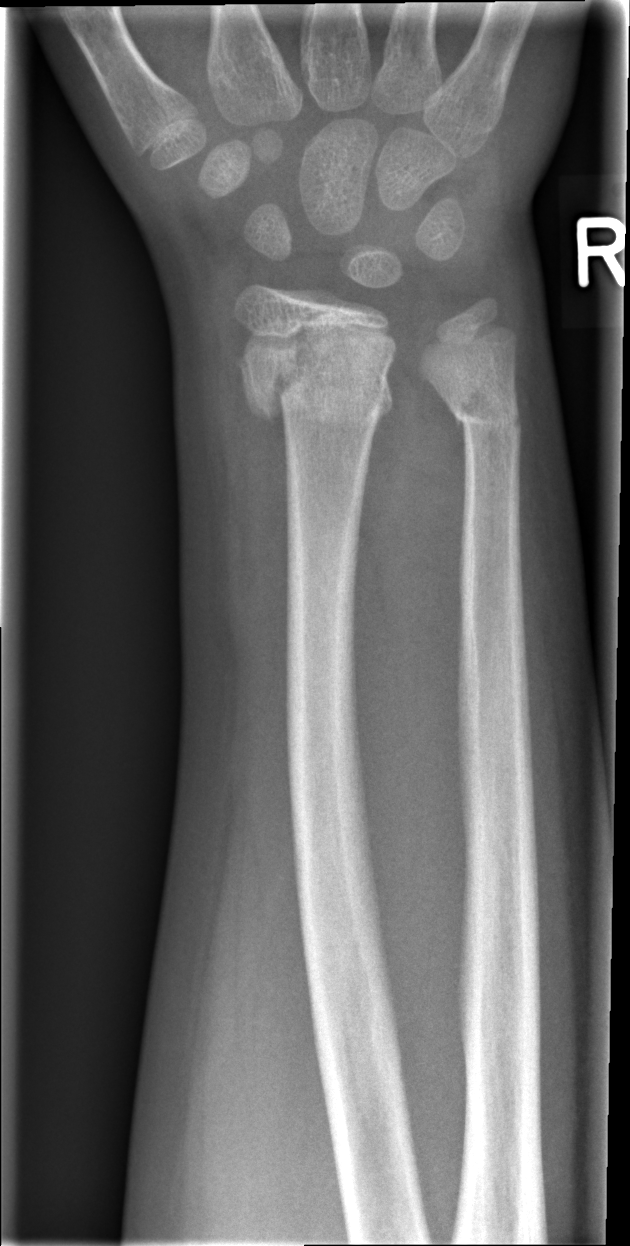

AP view · right wrist XR · 7.8-year-old boy:
{
  "fracture": "<230,322>-<398,425>; <436,374>-<526,443>"
}